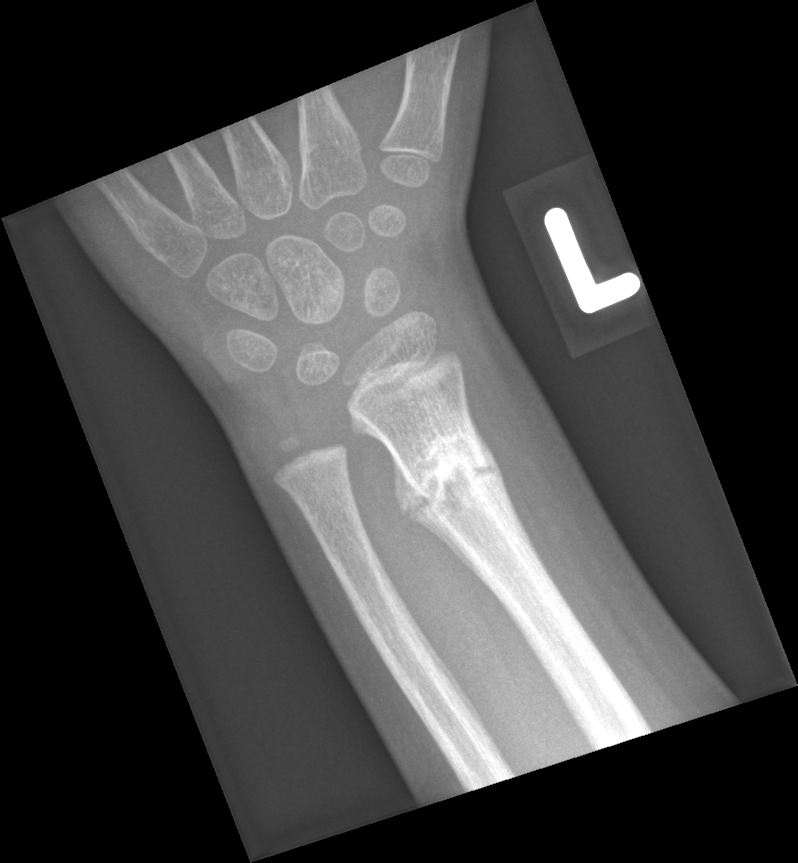
Left pediatric wrist radiograph; frontal projection; age 4.7 y, female.
Osteopenia: present
Periosteal new bone: <385,446>-<501,606>
Bone fracture: <404,436>-<493,514>
AO classification: 23r-M/3.1